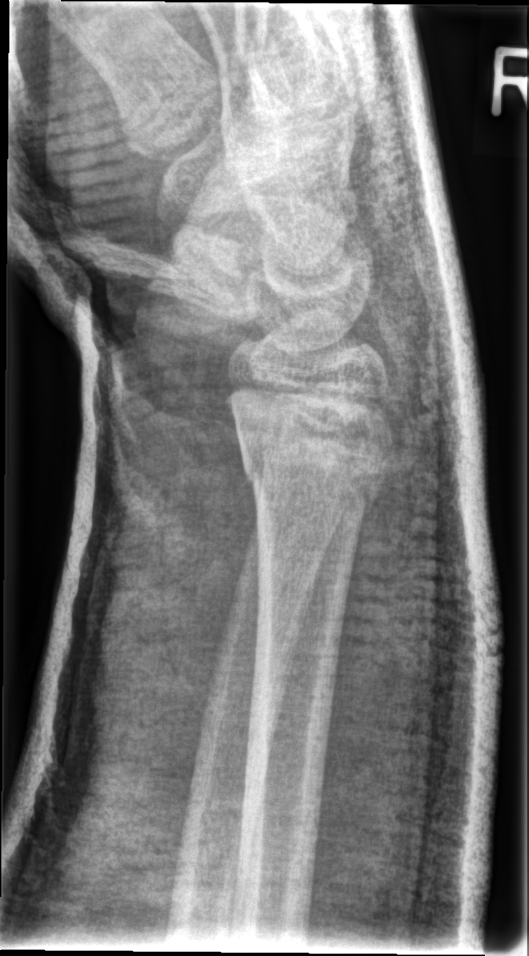
Lat | right wrist pediatric wrist radiograph | age 16.2 y, male | follow-up study | cast present | acquired on Siemens —
• Fracture identified at (239, 412, 400, 518).
• AO code 23r-M/3.1; 23u-E/7.